AP view; left wrist plain radiograph of the wrist; male, 5.6 yo; acquired on Siemens
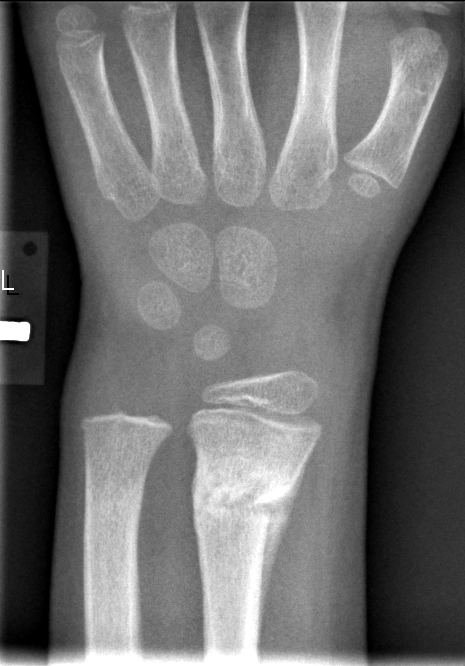

(pixel coordinates, top-left origin, xyxy)
Q: Is there a fracture?
A: Two fractures at (190, 440, 302, 535), (82, 469, 145, 536)
Q: What is the AO/OTA classification?
A: AO code 23r-M/3.1; 23u-M/2.1
Q: Is there periosteal reaction?
A: Periosteal thickening — (259, 450, 311, 656)